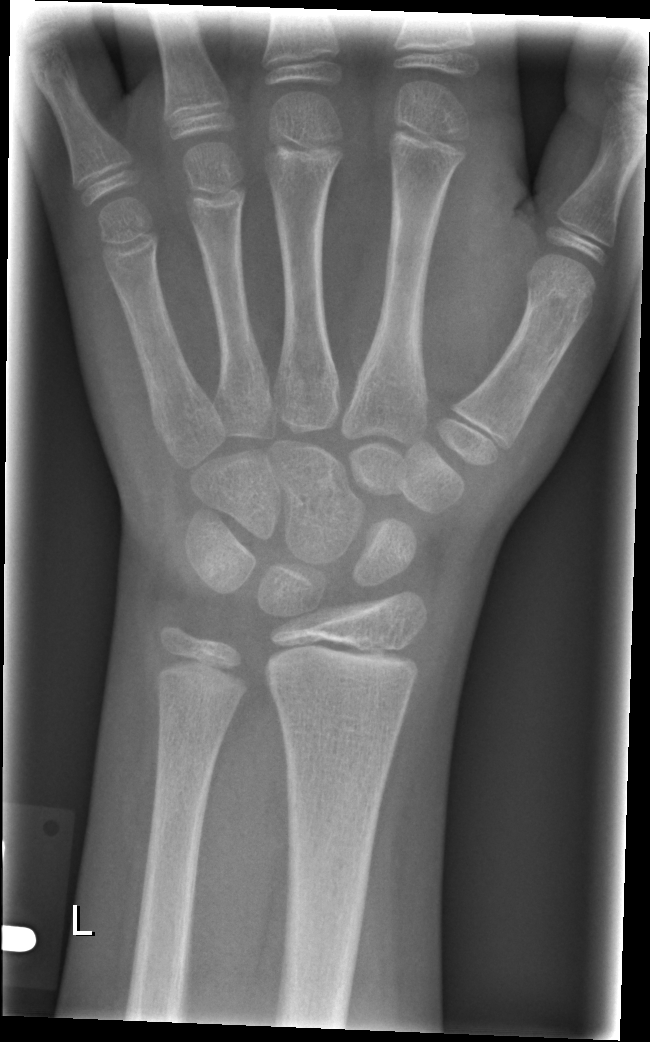

Left wrist radiograph; posteroanterior projection —
Fracture: none labeled.